Lateral; left wrist X-ray
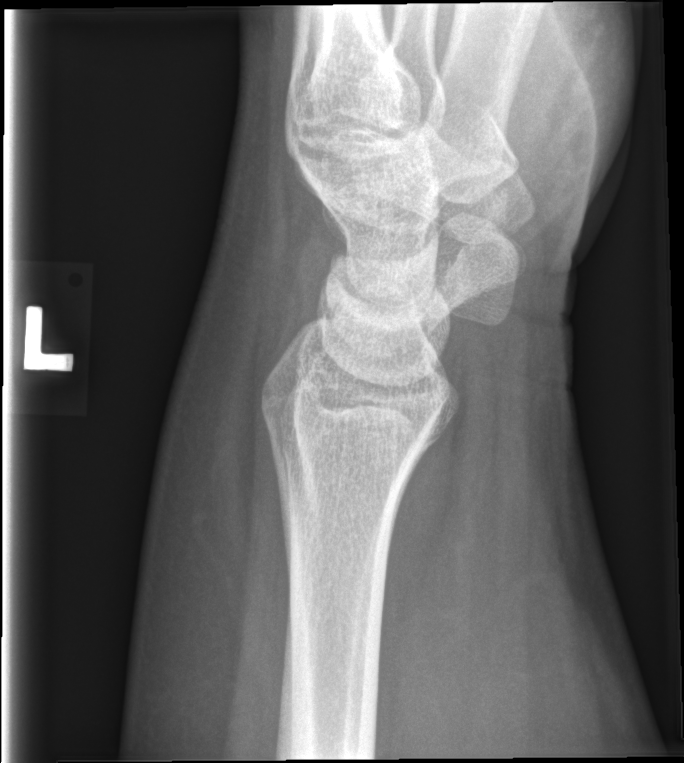 No Fx annotated.